Lateral, R wrist plain film, pediatric patient (male, age 11.6): 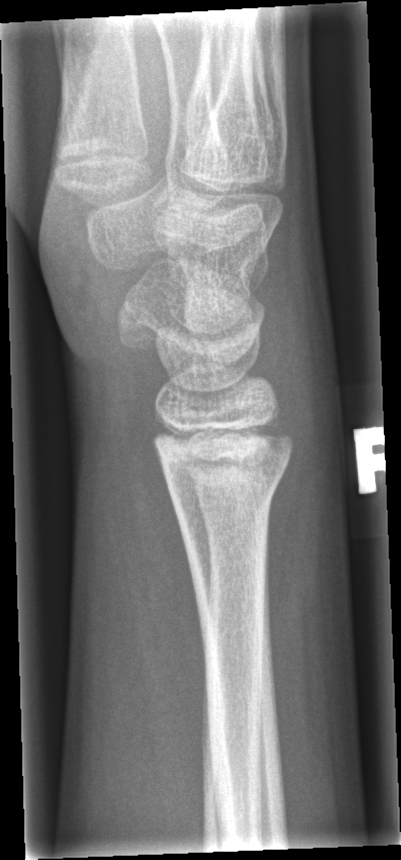

Bone fracture: [158, 454, 290, 522].
AO/OTA classification: 23r-M/2.1.